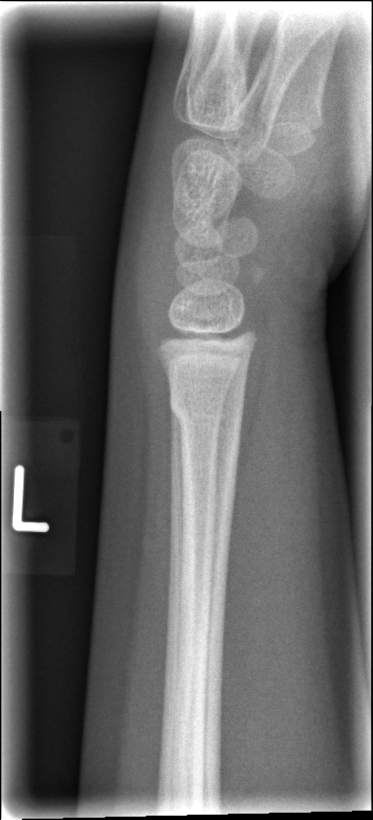
Lat view; left wrist X-ray.
(pixel coordinates, top-left origin, xyxy)
bone fracture = (left=166, top=382, right=246, bottom=436)
AO code = 23r-M/2.1